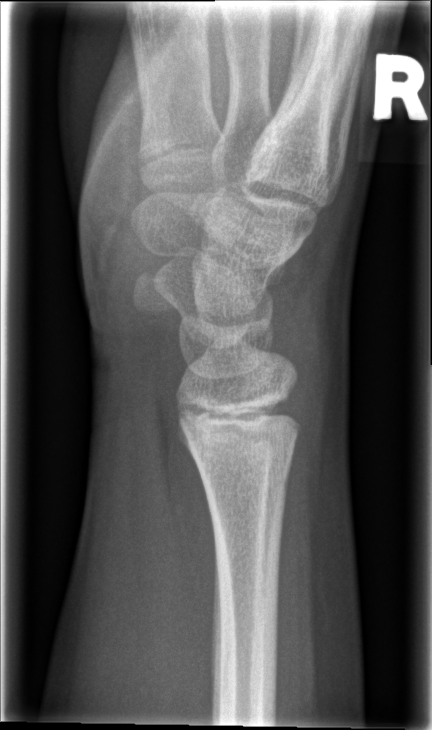

R wrist X-ray; lateral view:
{"fracture": "none labeled"}